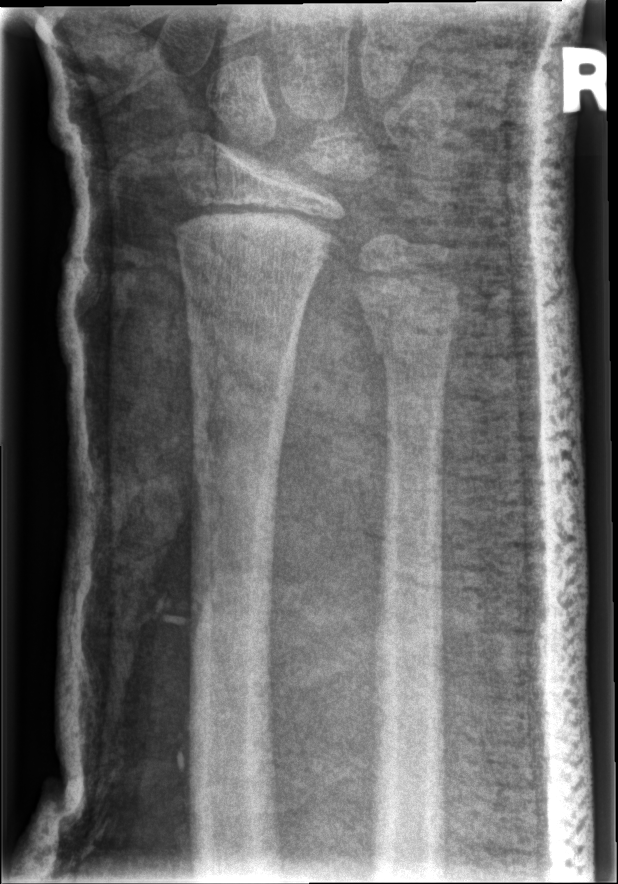
PA; Rt wrist XR; pediatric patient (boy, age 9.7); follow-up study; 89.0 mm image width.
Fx: 1 @ bbox(370, 296, 466, 364)
AO code: 23u-M/3.1